Left wrist plain film; lateral view; follow-up study.

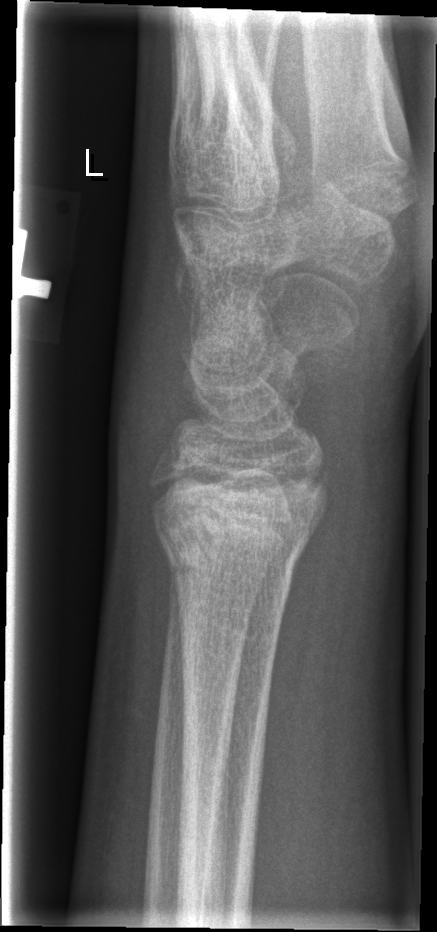 One bone fracture at bbox(151, 500, 316, 589).
AO code 23r-M/3.1; 23u-E/7.